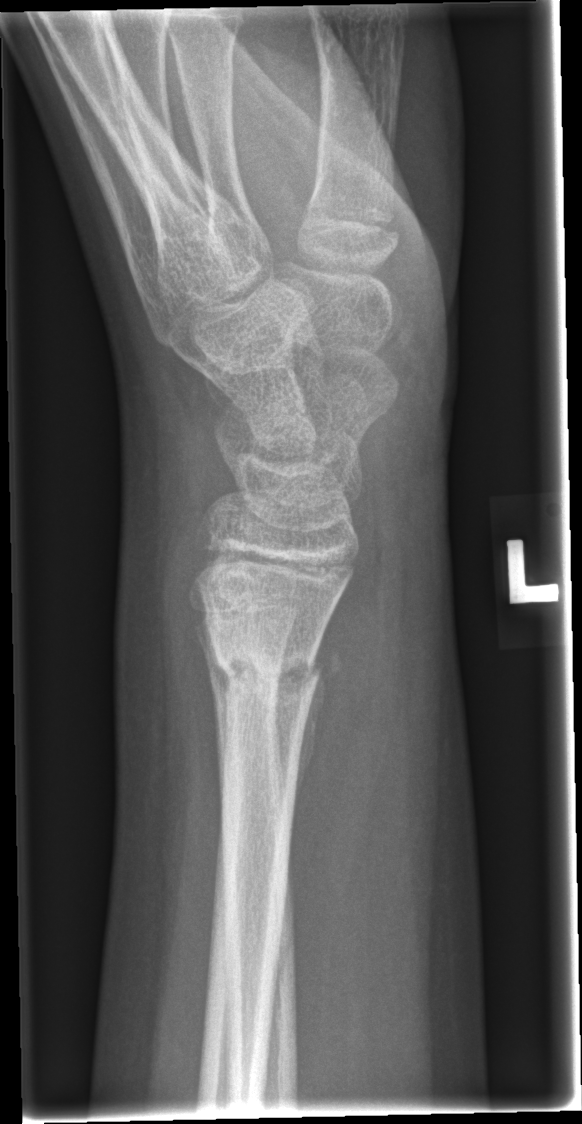
Lt wrist plain film, lat view, male, 13.6 yo, subsequent exam, detector: Siemens —
Osteopenia = present
AO classification = 23r-M/3.1; 23u-E/7
Fx = bbox(196, 622, 332, 718)
Periosteal reaction = bbox(296, 668, 327, 801)